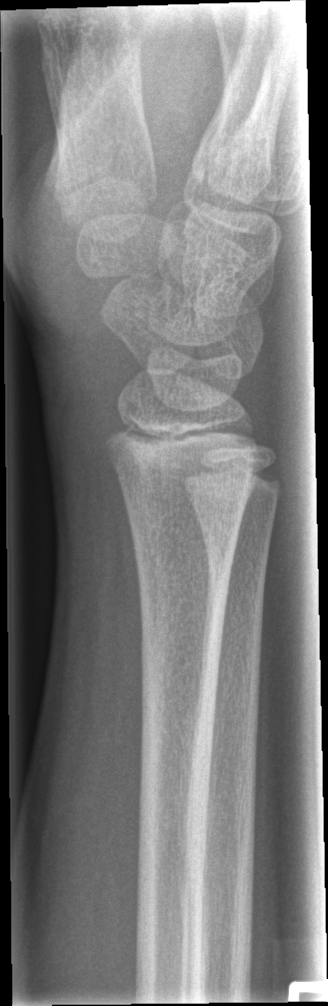 Right wrist XR, lat, age 9.1 y, male, 328 by 1006 pixels.
fracture: none labeled